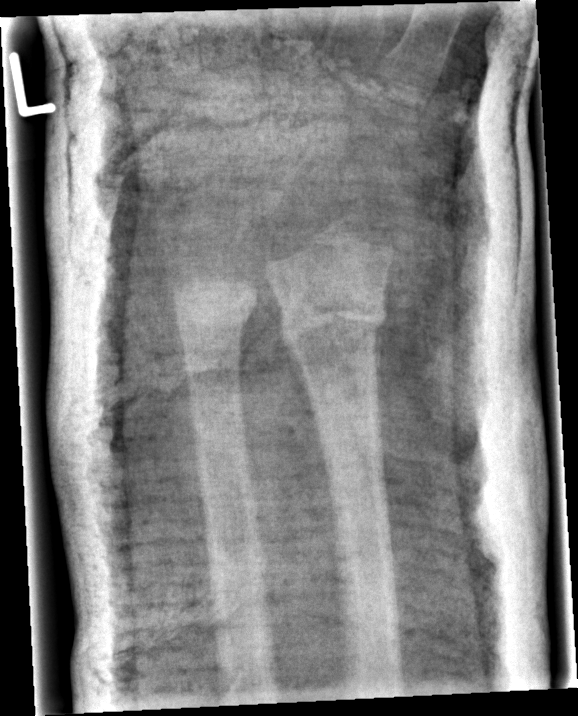

AP, L pediatric wrist radiograph, 3.2y M, follow-up study, in cast, image size 578x716 —
Two bone fractures at 278 292 389 349
  175 297 261 334. AO/OTA classification: 23r-M/3.1; 23u-M/2.1.